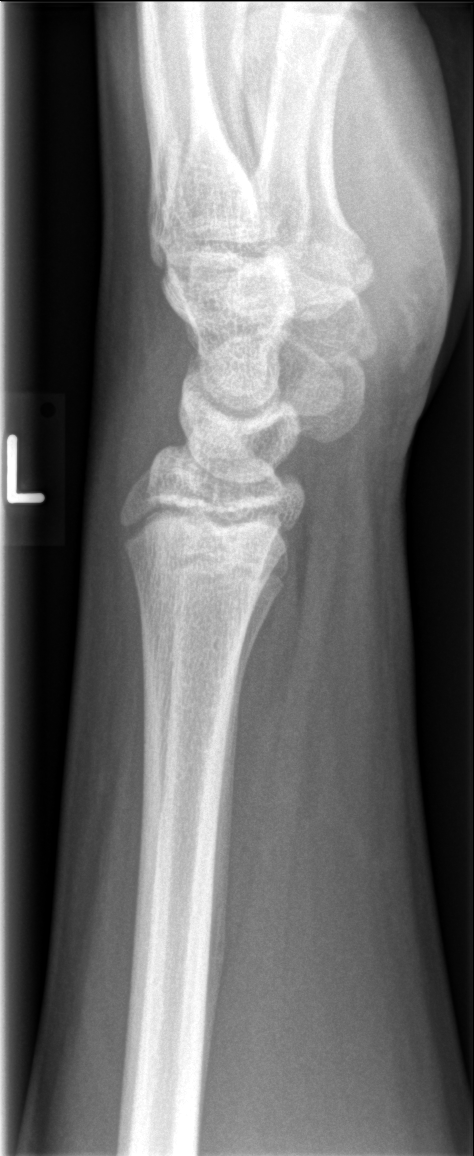 L wrist XR | lat | boy, 14.5 yo | detector: Siemens | 474 x 1156 px.
Fracture: none labeled